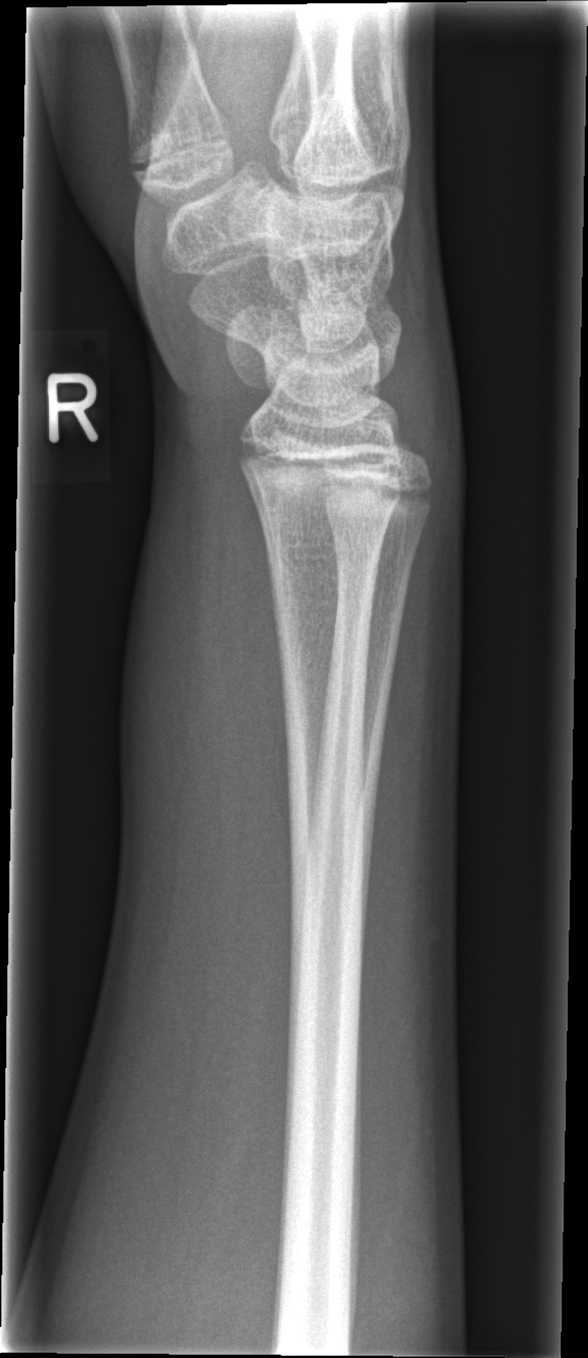
Lat view; right wrist X-ray.
  ao: 23r-M/2.1
  fracture: (246, 459, 405, 566)
  pronatorsign: (198, 460, 301, 904)